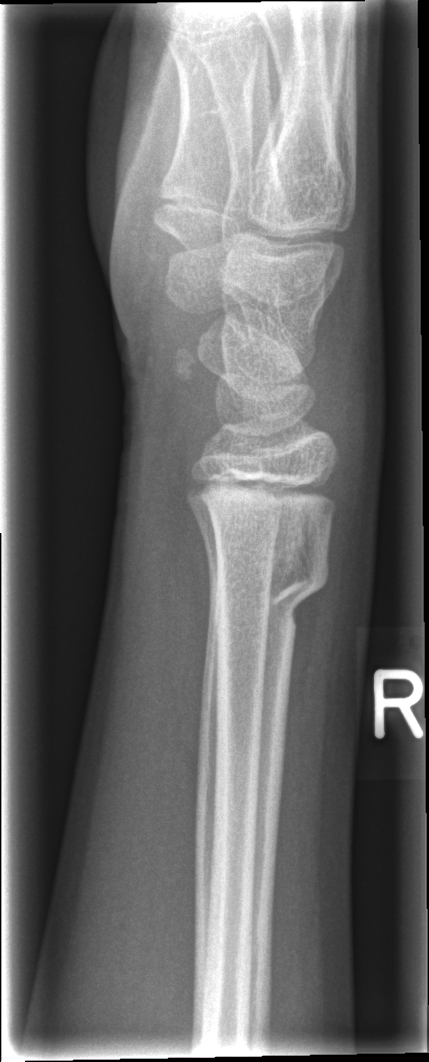

Lateral | Rt wrist radiograph | 12.2y M —
AO code = 23r-M/2.1; 23u-E/7
Fx = 1 @ [203, 555, 332, 640]